Right plain radiograph of the wrist | lateral | 8.8-year-old girl | 467 x 964 px

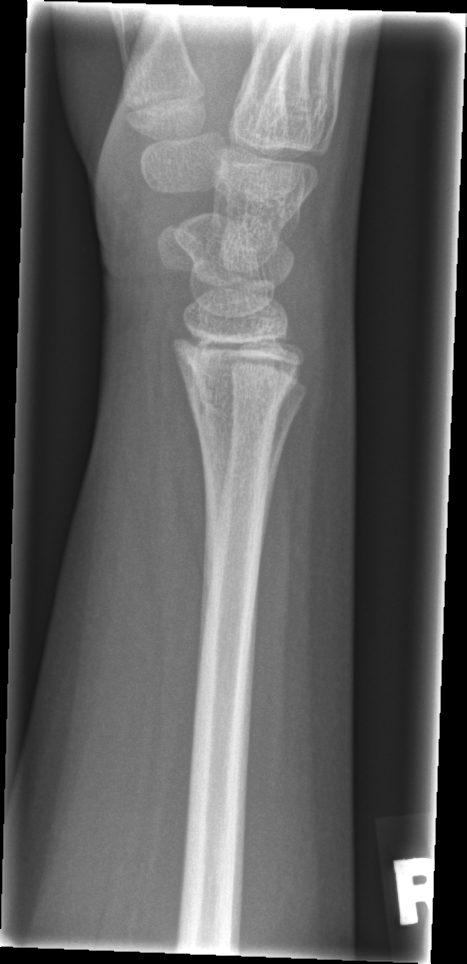
Findings: Bone fracture — bbox(184, 372, 299, 439). AO code 23r-M/2.1.